Lat; Lt wrist radiograph; imaged through cast; detector: Siemens 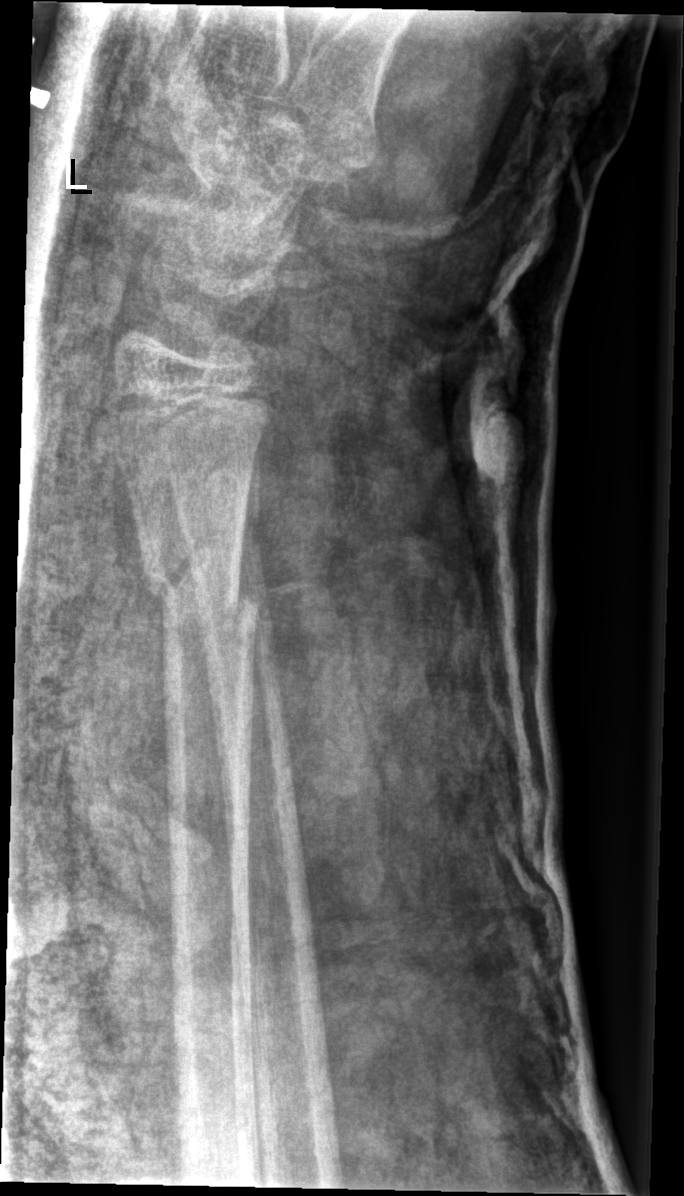

Q: Any fracture seen?
A: Fracture identified at 140,533,261,629